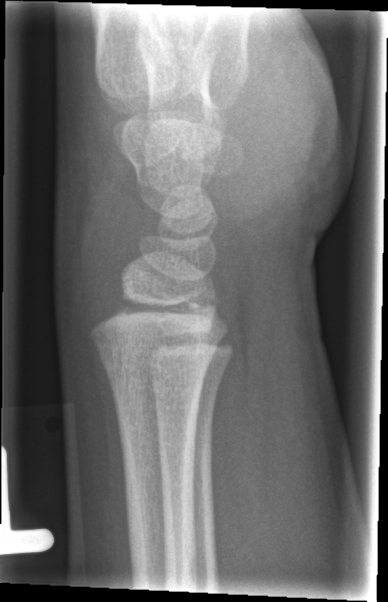

Lt wrist plain film; lat.
No fracture annotation.